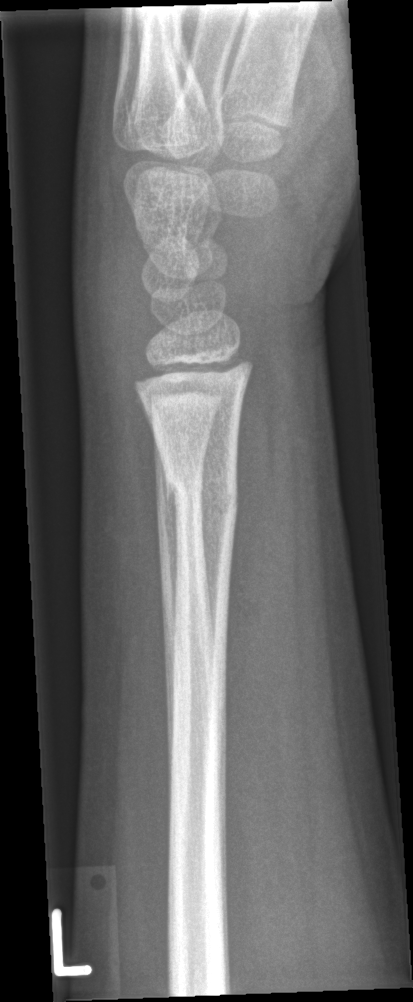

Left wrist radiograph, lateral projection, 9.2-year-old boy —
• AO code 23r-M/2.1.
• Pronator sign — 222 345 274 696.
• Fracture identified at 161 458 241 541.